L pediatric wrist radiograph; lat; 10.1-year-old female.
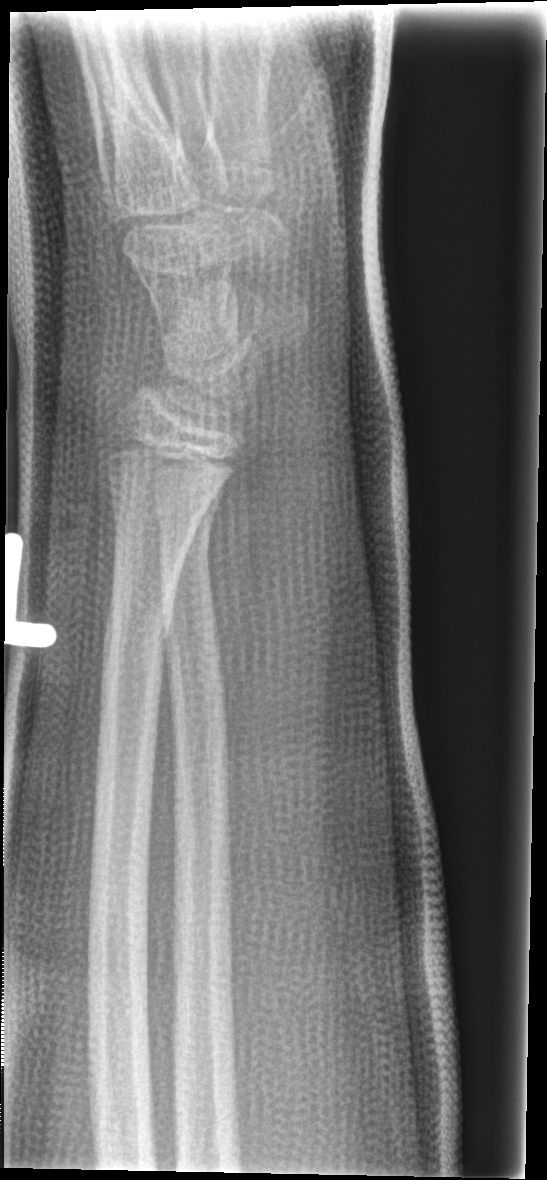

Boxes as x1,y1,x2,y2 (top-left / bottom-right, pixel units). Bone fractures — 102,595,174,655; 152,519,216,574.